Right wrist radiograph | PA/AP | Siemens: 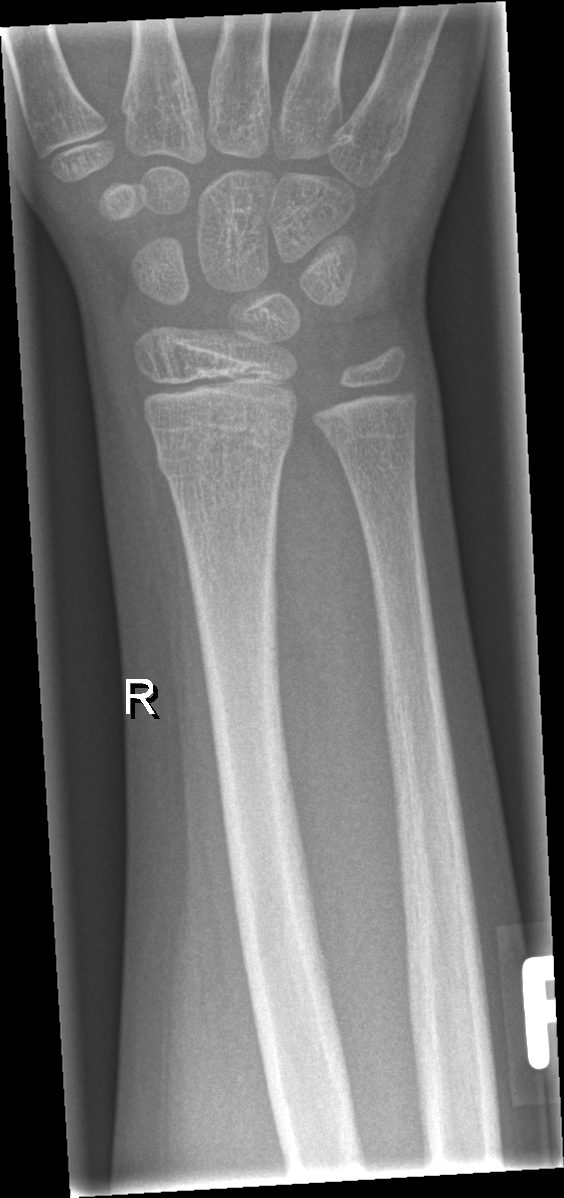 AO code 23r-M/2.1.
Fracture identified at [150, 431, 298, 491].